Lateral view; L wrist radiograph; age 16.4 y, male —
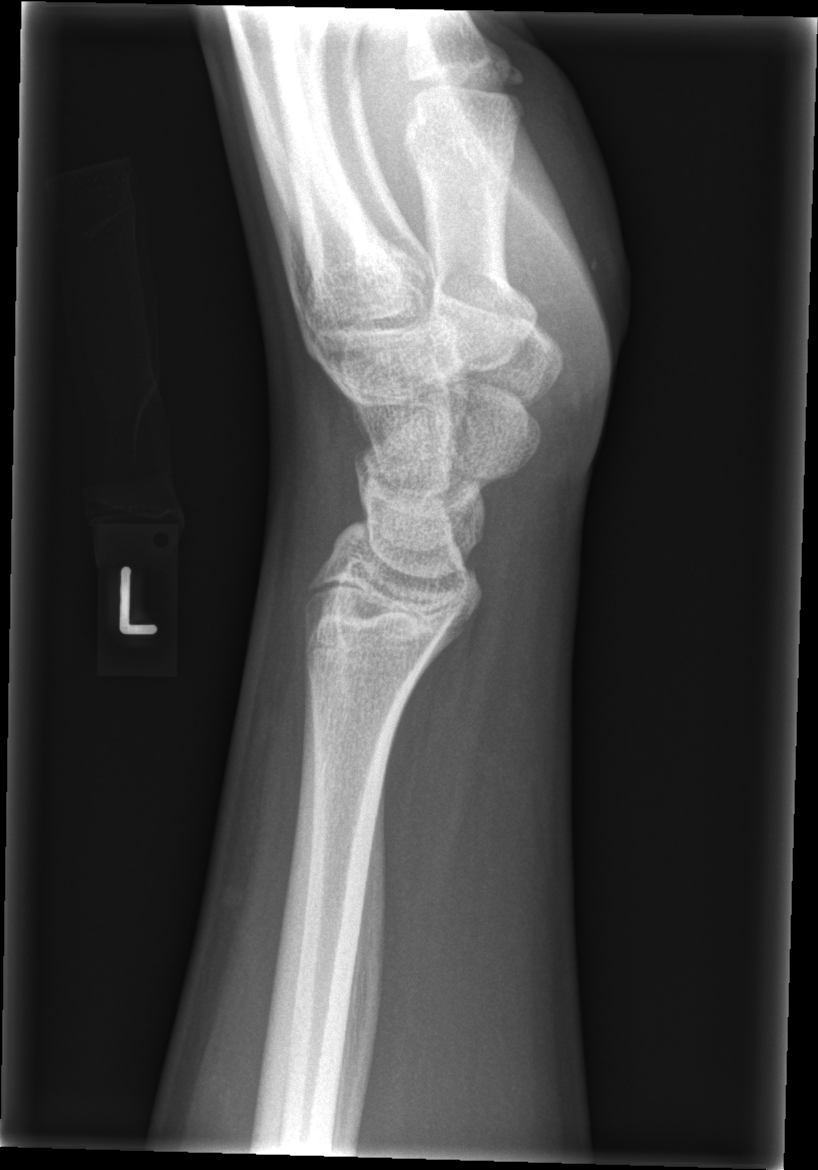 bone fracture: none labeled